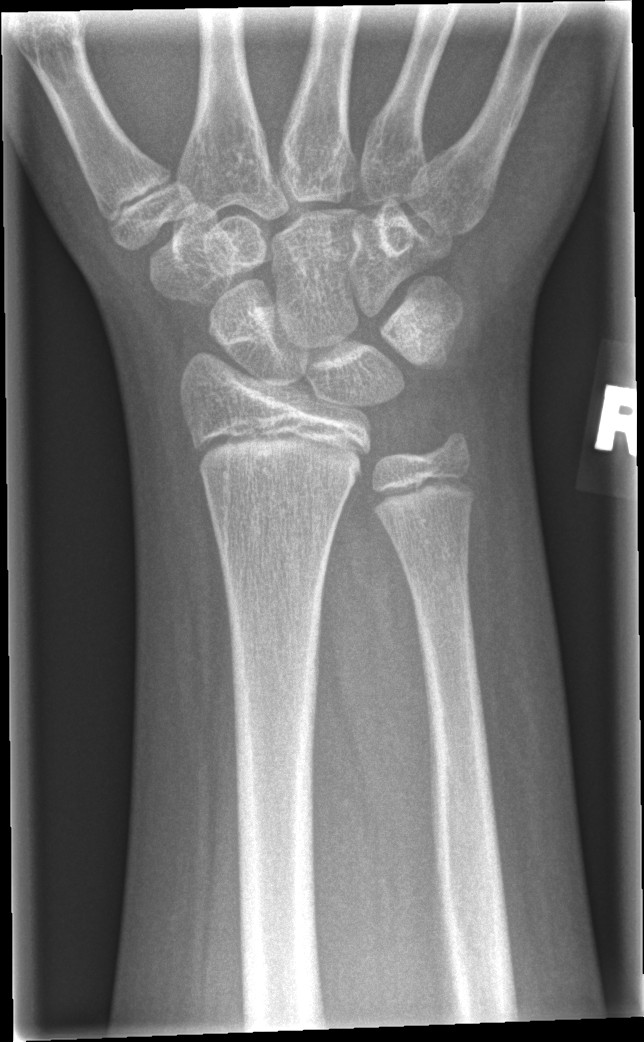

Right pediatric wrist radiograph; posteroanterior projection; age 10.3 y, female; Siemens; 92.7 mm image width
Q: Is there a fracture?
A: Fx: none